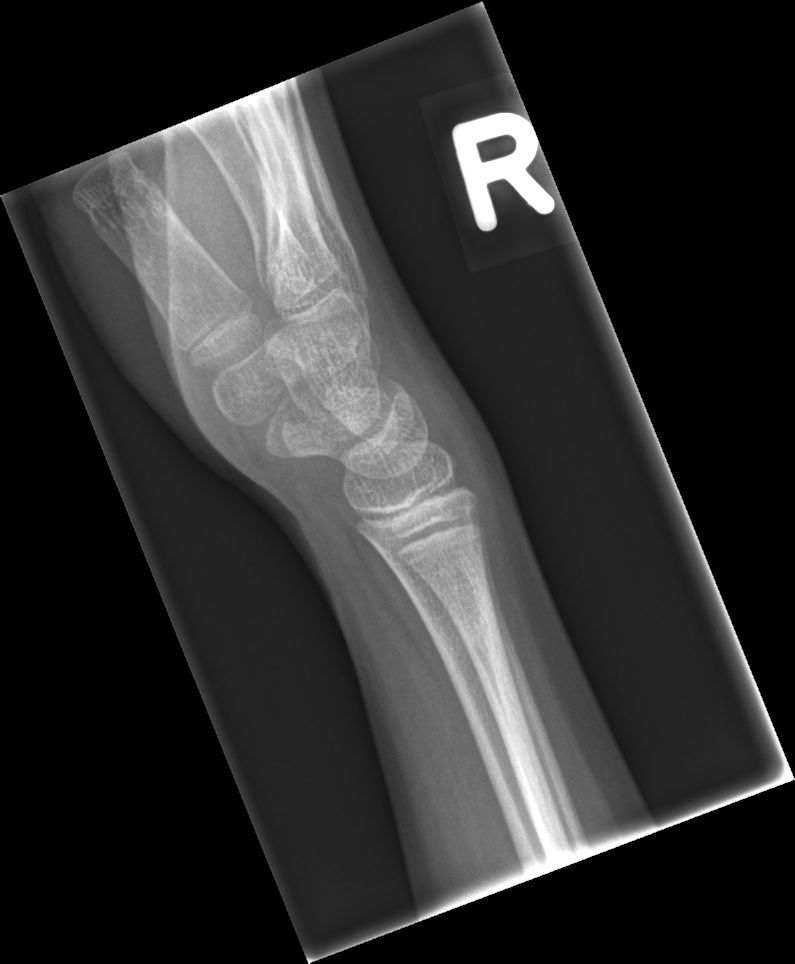

Right pediatric wrist radiograph; lat view; 9.1-year-old boy:
Fx identified at [x1=426, y1=580, x2=512, y2=679].